Lateral view · Rt wrist plain film · 1.4-year-old boy · presentation radiograph · image size 263x586 —
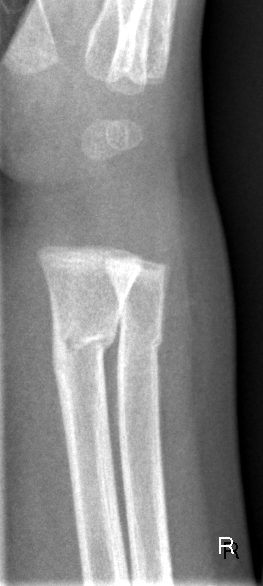

FINDINGS — Fractures — 47 312 120 373
  113 313 169 377.